PA | right wrist radiograph | cast present | 596 x 938 px —

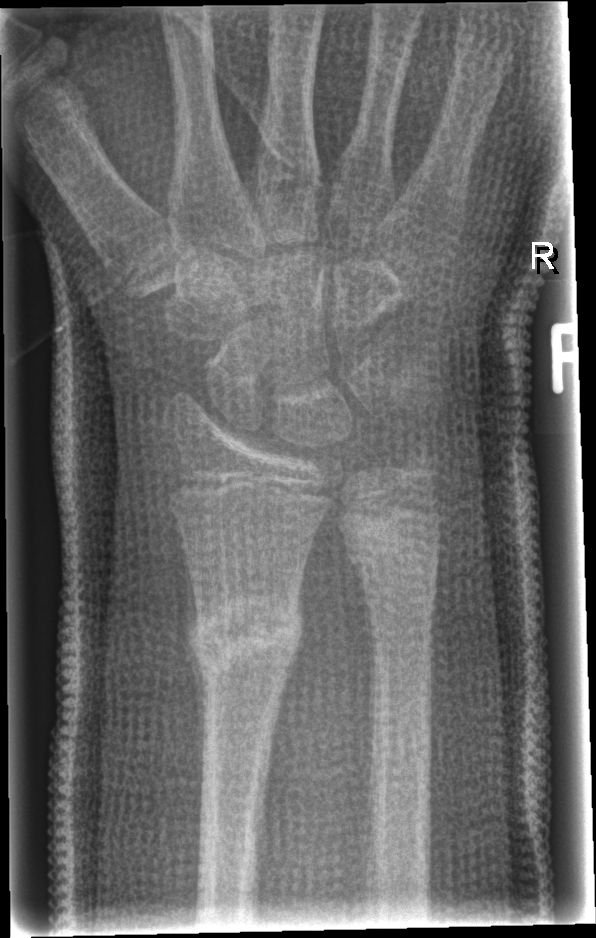
Findings: Fracture identified at (left=178, top=601, right=311, bottom=673); (left=345, top=544, right=447, bottom=612).